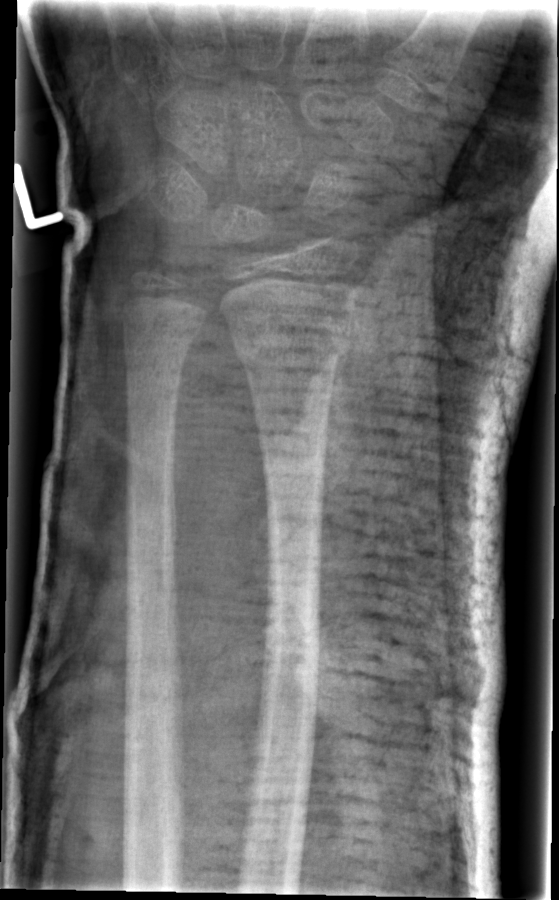 AP projection | left wrist radiograph | acquired on Siemens.
AO/OTA classification: 23-M/2.1.
Fracture identified at [230, 306, 362, 377] [122, 321, 206, 366].